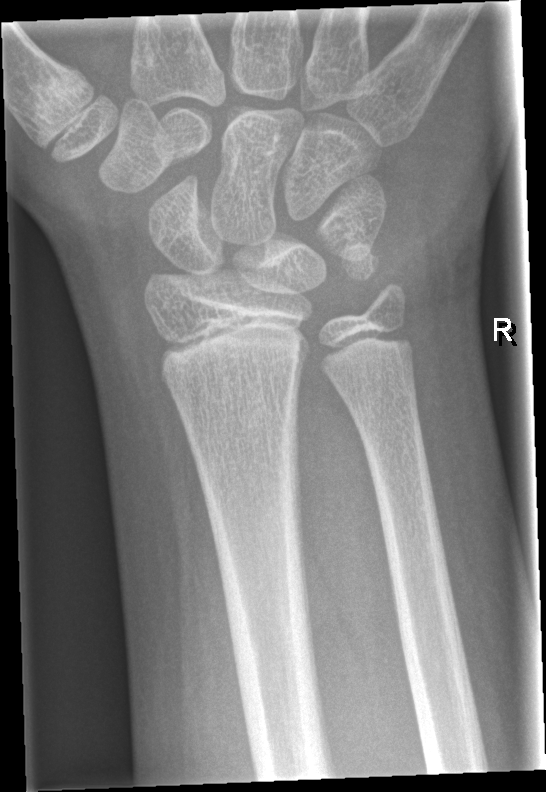

Frontal projection, right wrist XR, pediatric patient (male, age 10.5), index exam, image width 78.6 mm
Bone fracture: none labeled